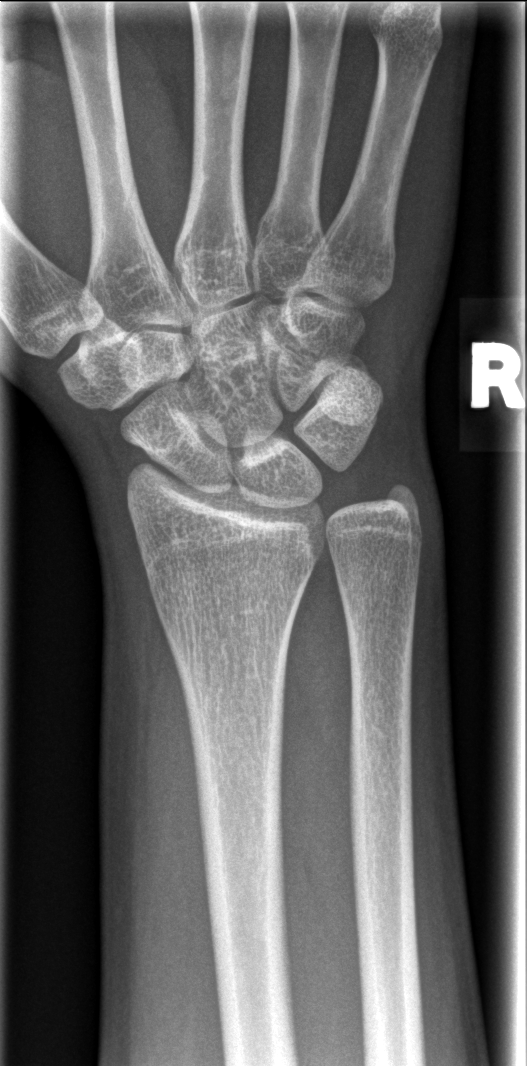

Posteroanterior view, Rt wrist XR, pediatric patient (girl, age 17.2), presentation radiograph —
fracture: none labeled